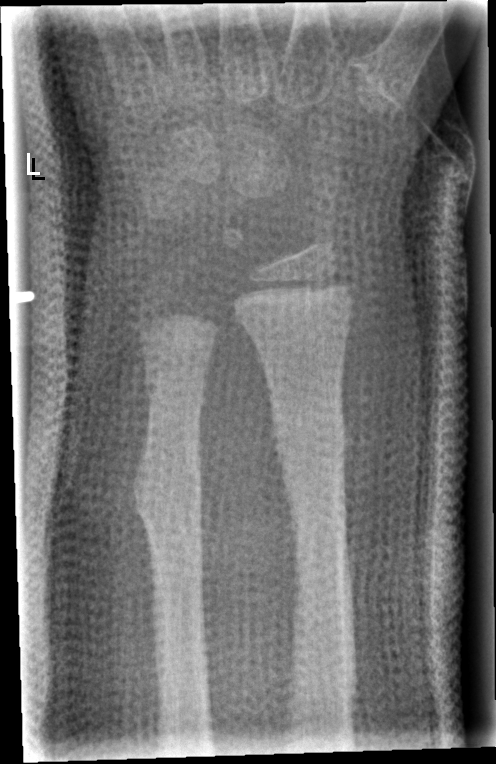
Frontal projection | left wrist plain film —
Bone fractures — 267,410,355,484
  140,355,215,408. Bone anomaly: 127,435,207,544.